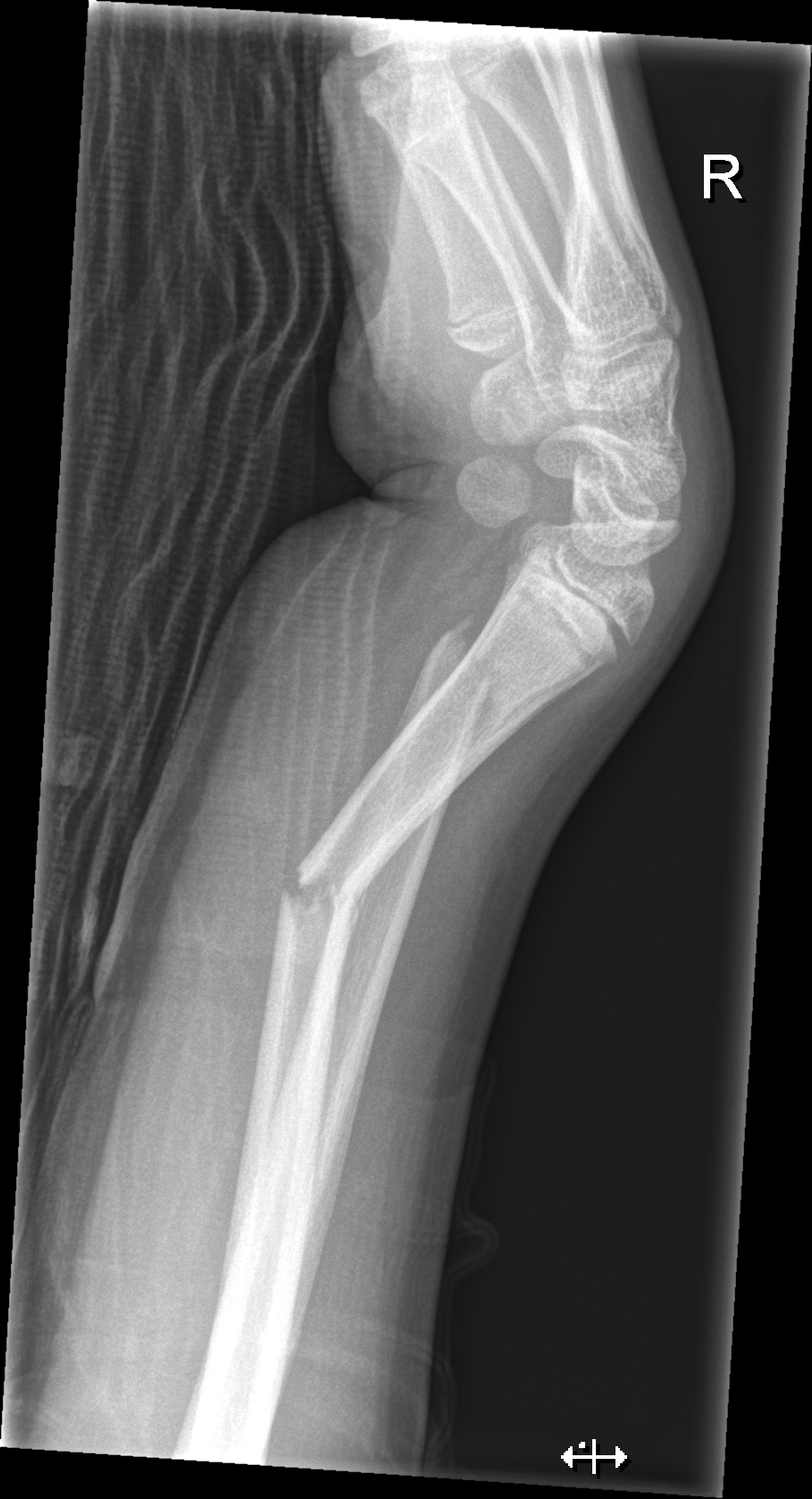

R wrist plain film, lateral, image width 130.9 mm:
Fx: 2 @ 419 605 517 756
  274 853 370 929
AO classification: 22r-D/4.1; 23u-M/3.1